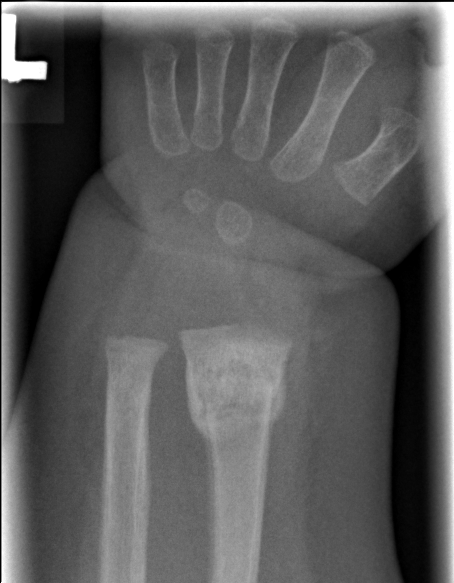
Lt wrist plain film, posteroanterior, pediatric patient (boy, age 0.9) —
* Pixel coordinates, top-left origin, xyxy.
* Fracture: <183,354>-<289,433>, <101,375>-<155,419>.
* Fracture classified AO/OTA 23r-M/3.1; 23u-M/2.1.
* Periosteal new bone — <184,354>-<217,581> <263,361>-<289,515>.
* Osteopenic.